Left wrist plain film | lateral projection | 1.5y M —

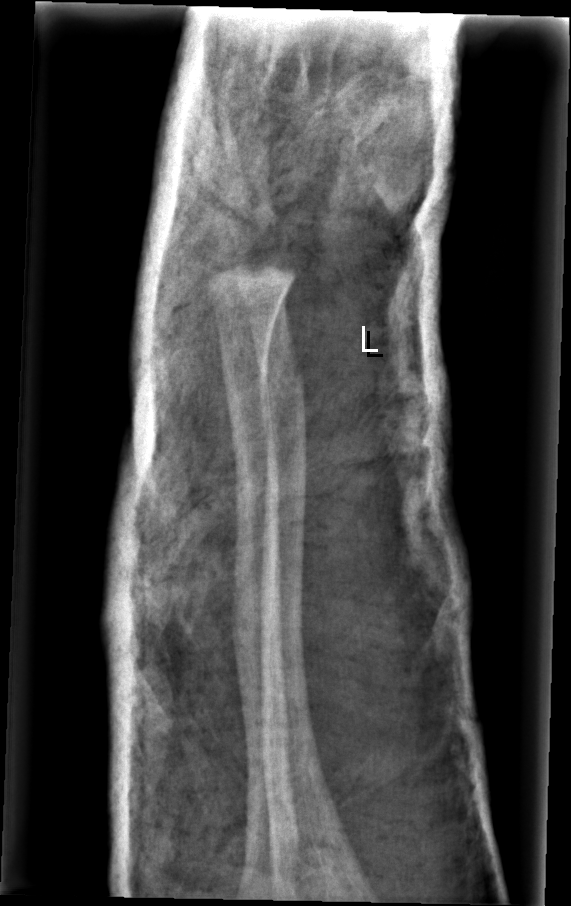

(pixel coordinates, top-left origin, xyxy)
Fracture = [x1=255, y1=346, x2=307, y2=416]
AO code = 22-D/2.1